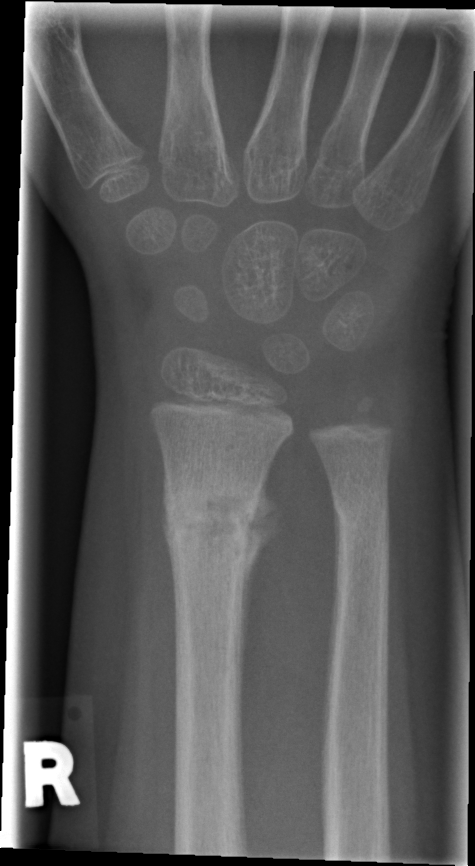

Right wrist XR | AP | age 5.6 y, girl —
{
  "periostealreaction": "2 @ 238,459,285,693 | 327,504,342,681",
  "osteopenia": "present",
  "fracture": "159,493,263,553 | 328,484,394,540",
  "ao": "23r-M/3.1; 23u-M/2.1"
}